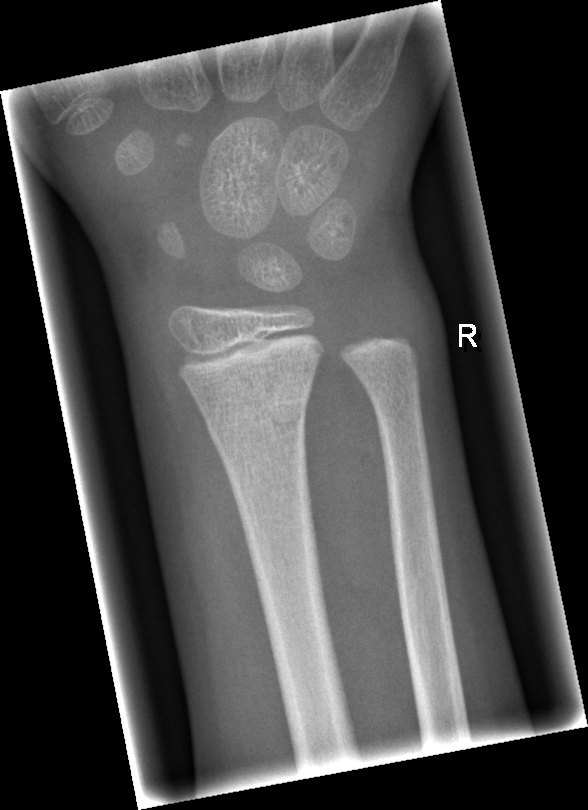
Right wrist plain film, PA view, 6.2-year-old male:
(boxes as x1,y1,x2,y2 (top-left / bottom-right, pixel units))
Bone fracture = [202, 383, 312, 445]
AO/OTA = 23r-M/2.1